Frontal projection · left wrist radiograph · 15.7y M · detector: Siemens · 582 x 1010 px —

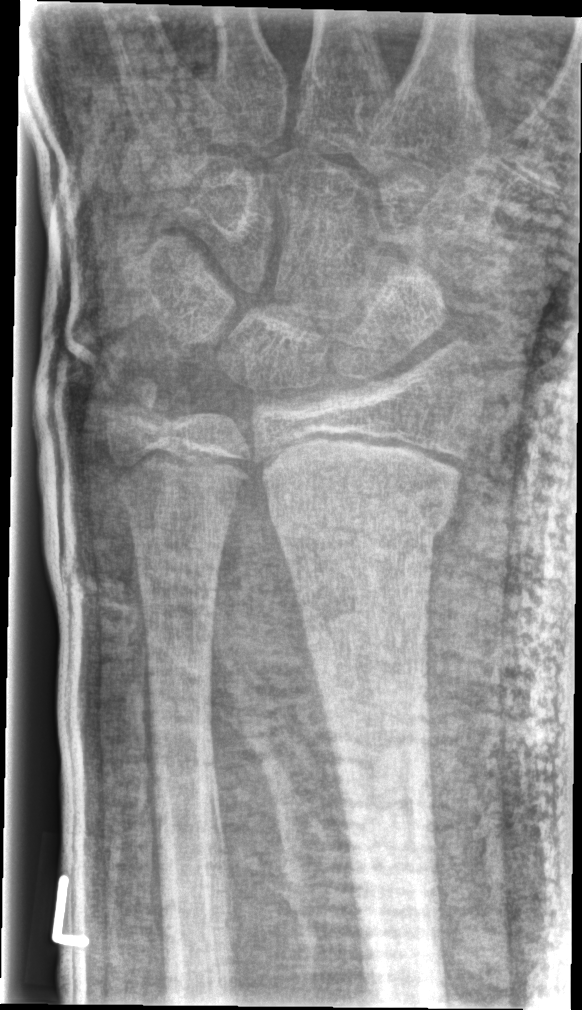
Q: What is the AO/OTA classification?
A: Fracture classified AO/OTA 23r-M/3.1; 23u-E/7
Q: Locate any fractures.
A: Bone fracture: (263, 481, 458, 560), (101, 374, 163, 432)